L pediatric wrist radiograph · posteroanterior · 14.4-year-old boy · 82.8 mm image width.

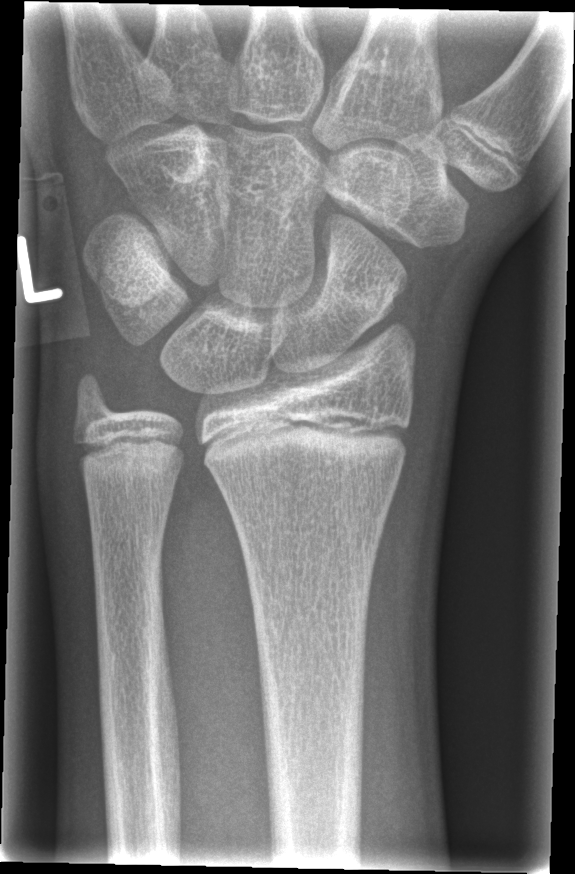 Fx: none labeled